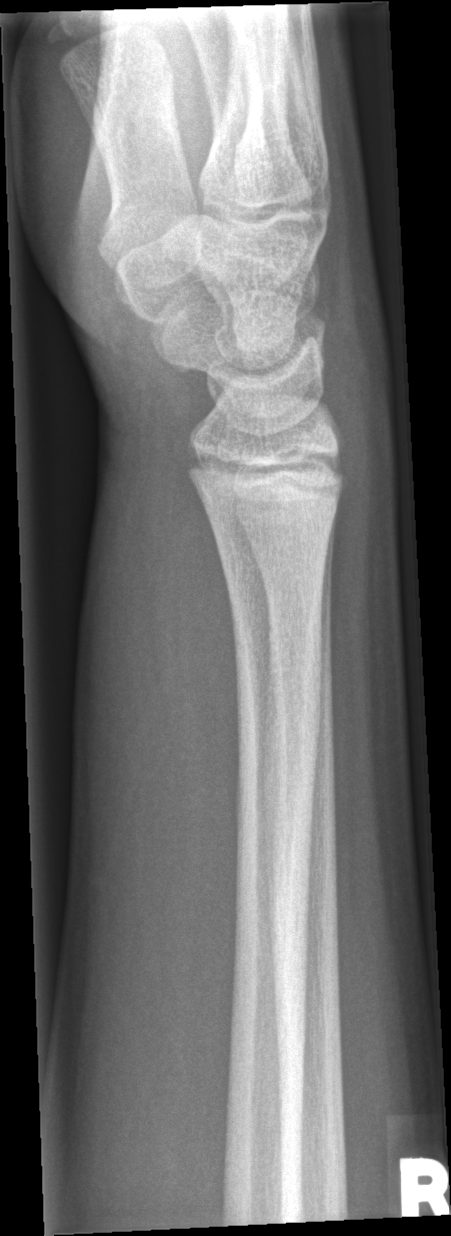
Right plain radiograph of the wrist | lateral view | findings marked uncertain by the reading radiologist
  fracture: none labeled
  pronatorsign: [134, 424, 245, 903]